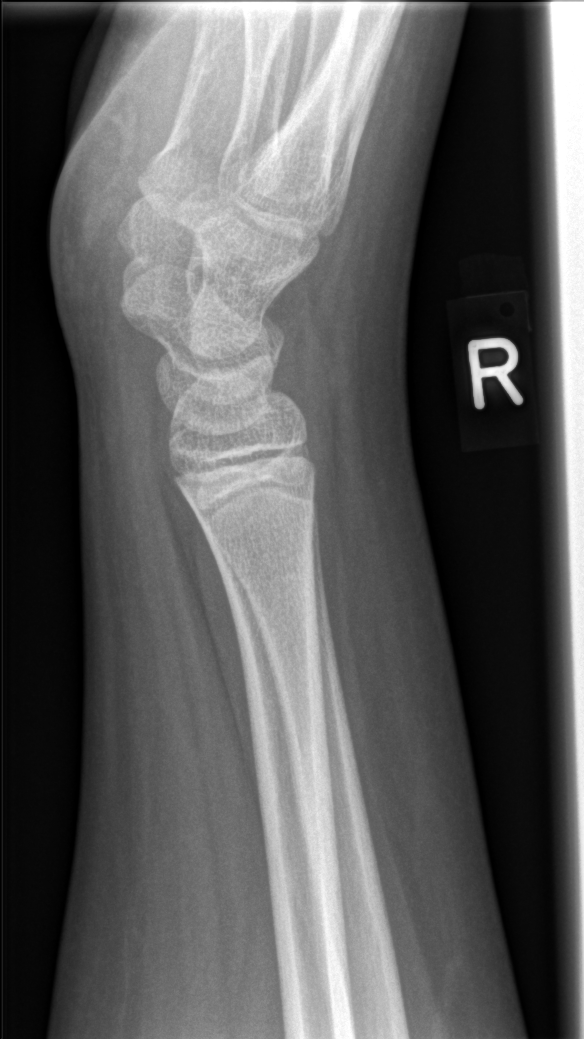 Right wrist radiograph, lateral, boy, 13.7 yo, presentation radiograph.
fracture: none labeled